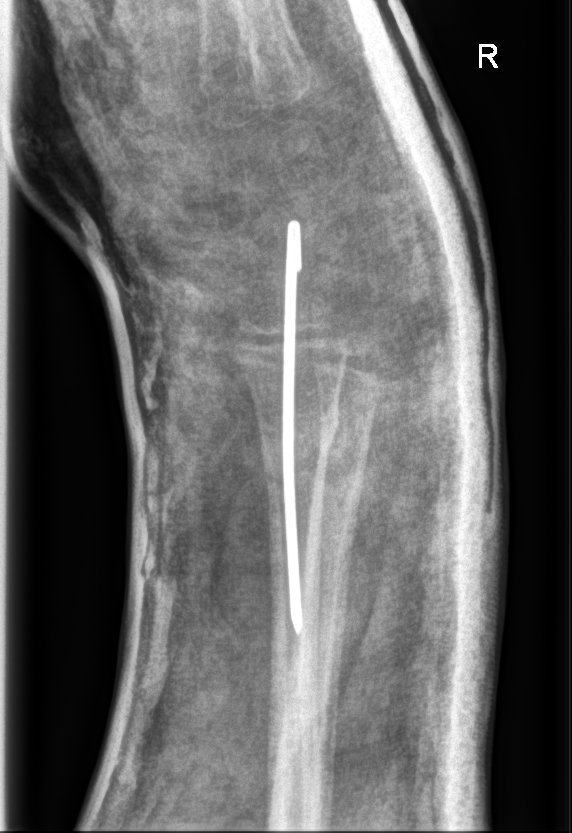

R plain radiograph of the wrist, lateral view, 6.8y M, follow-up study, imaged through cast, 572 by 833 pixels —
{
  "ao": "23r-M/3.1",
  "fracture": "[258, 405, 343, 496]",
  "metal": "[265, 212, 318, 634]"
}